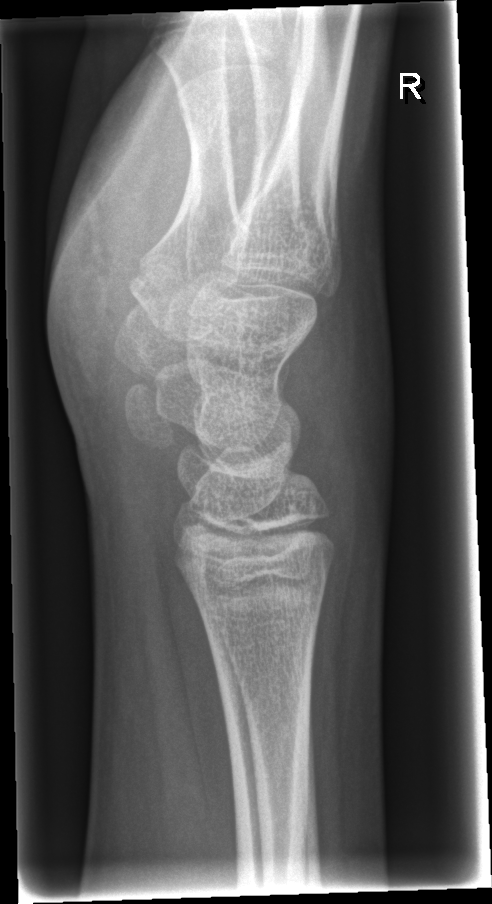
Lat view · Rt wrist X-ray · male, 14.4 yo · initial study · acquired on Siemens · image 70.8 mm wide.
No fracture annotation.